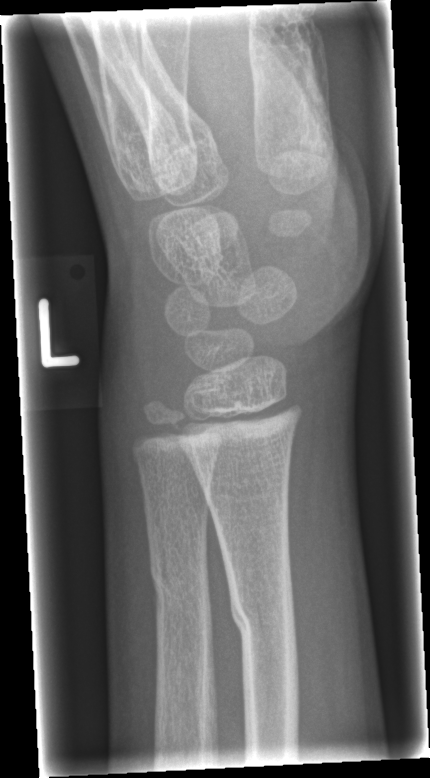
Lateral, Lt pediatric wrist radiograph, 6.9y M, Siemens.
Bounding boxes in image-pixel xyxy.
Fracture identified at 226 583 300 650 | 144 550 212 613.